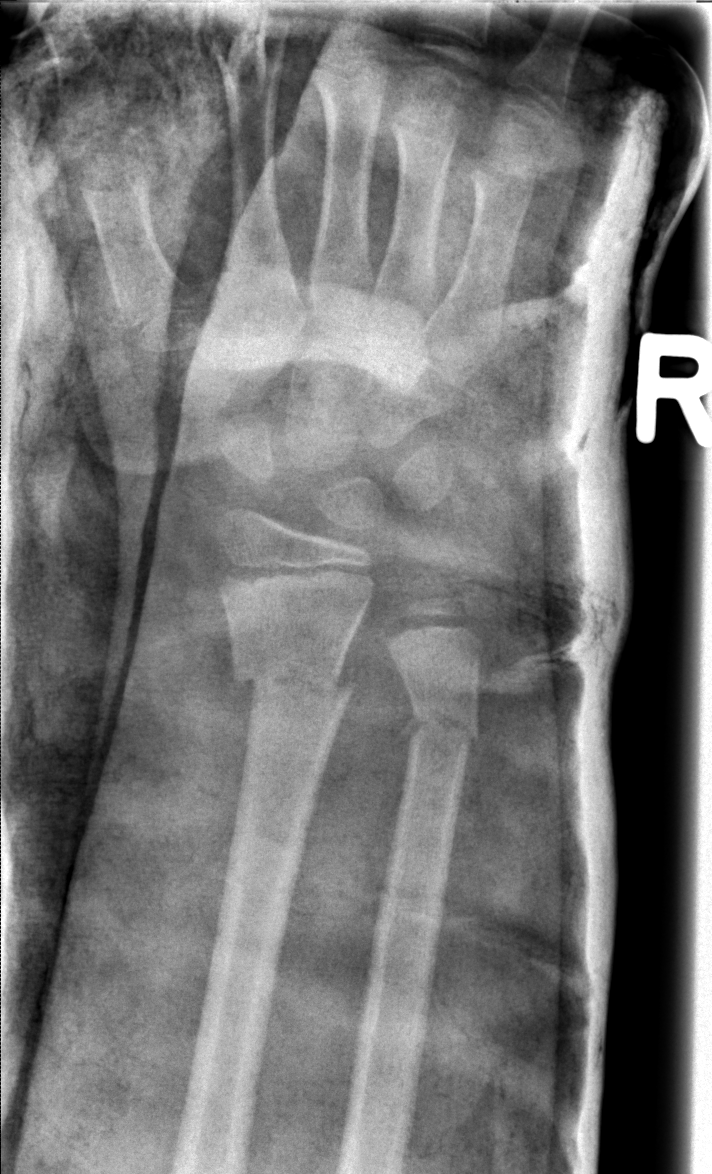 Right wrist plain film, PA/AP view, age 8.4 y, boy, cast present.
FINDINGS — AO/OTA classification: 23-M/3.1. Fractures — bbox(226, 642, 359, 726); bbox(394, 696, 493, 761).